Rt wrist plain film, posteroanterior projection, female, 14.7 yo.

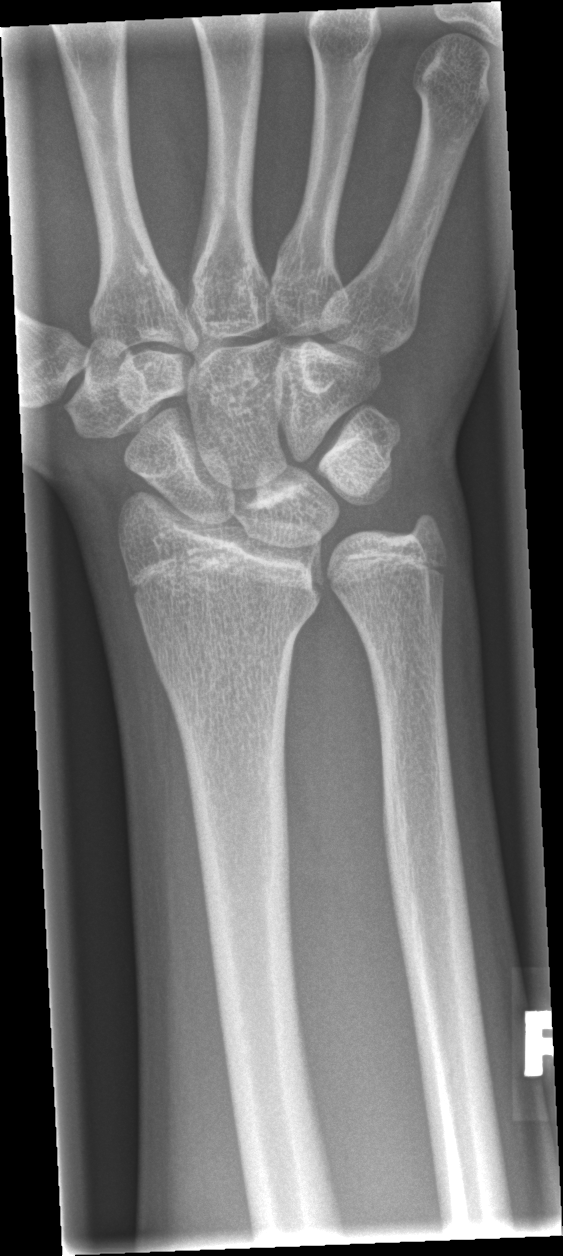
- No fracture bounding box.